Lt wrist XR · lateral · 13.8-year-old girl · Siemens — 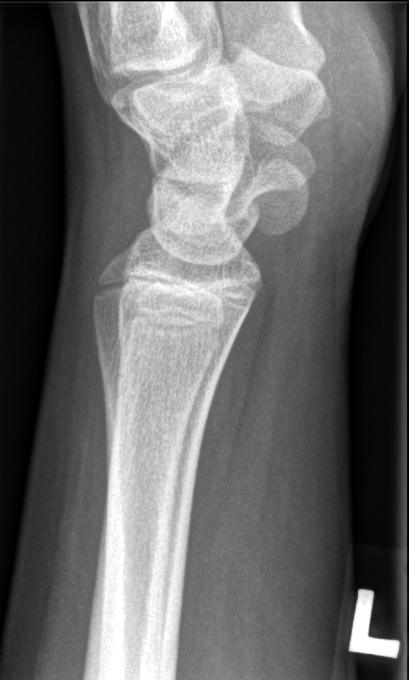
* No fracture annotation.